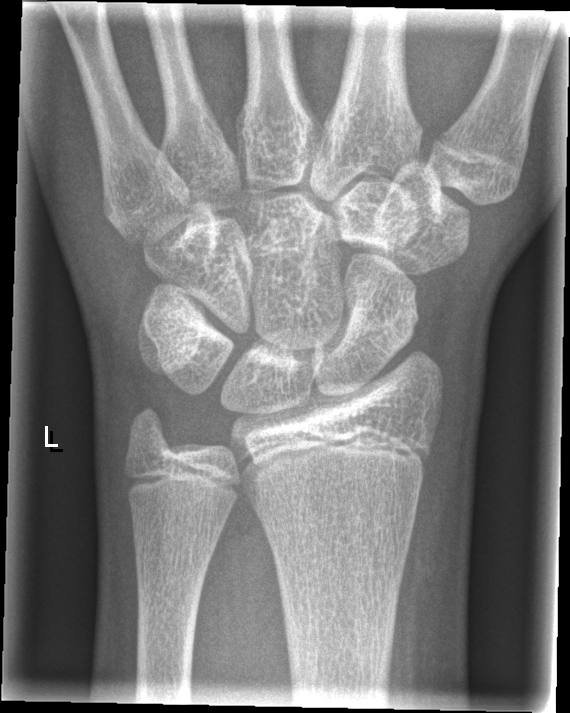

Posteroanterior; Lt wrist X-ray; female, 12.1 yo; detector: Siemens:
Fracture: none labeled.